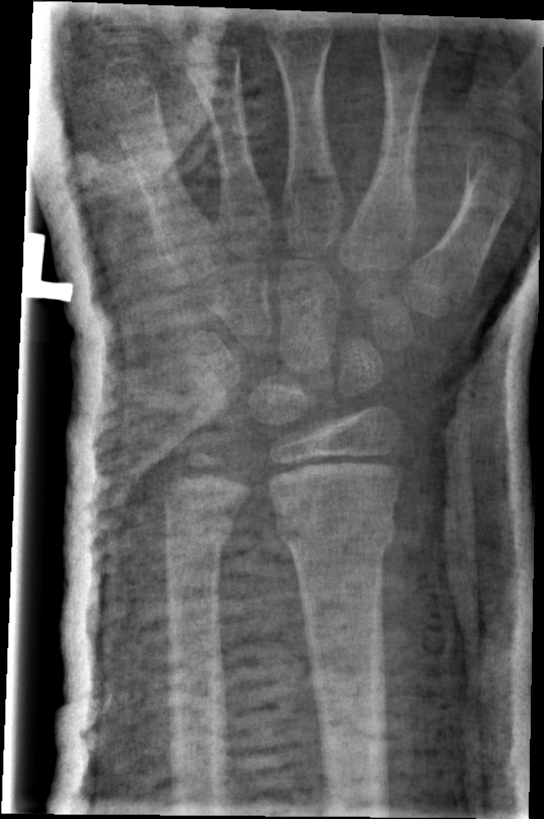

L wrist plain film; AP projection; cast present:
- Coordinates are [x1, y1, x2, y2] in image pixels.
- Fracture: bbox(273, 502, 401, 561), bbox(163, 512, 237, 561).